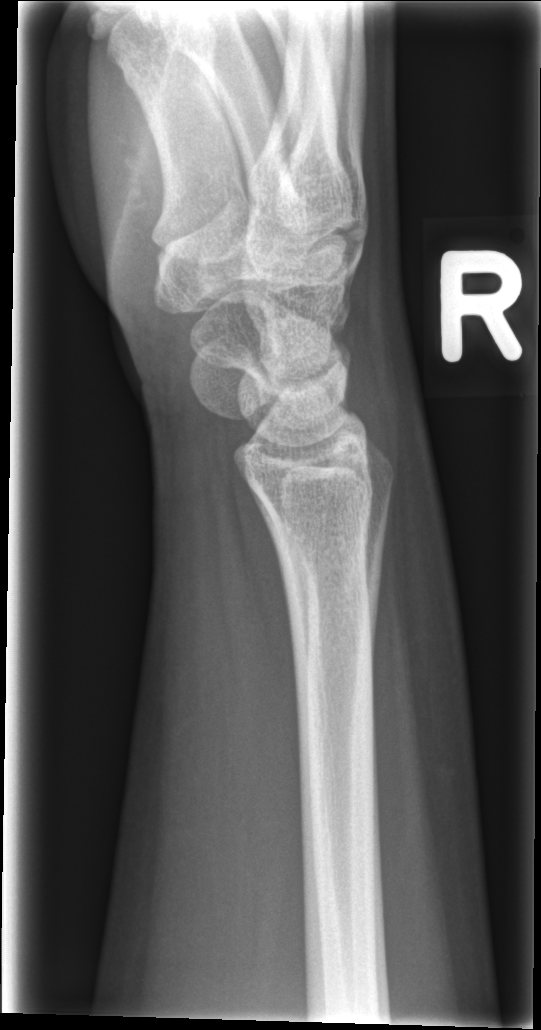
Lateral, Rt wrist radiograph, 15.6y F.
FINDINGS — No fracture labeled.